Left wrist plain radiograph of the wrist · lateral projection · 16-year-old boy · imaged through cast · image size 560x904. 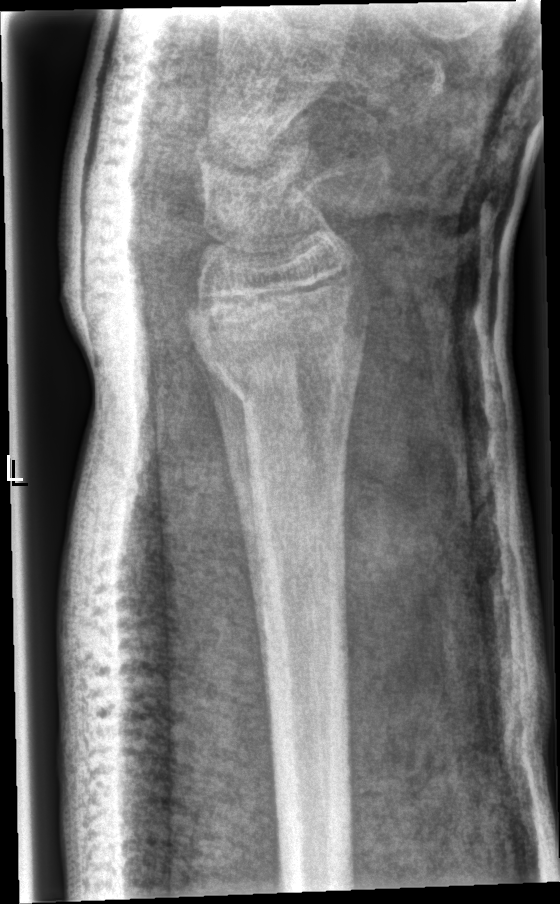
AO/OTA = 23r-M/3.1; 23u-E/7
Bone fracture = (left=197, top=337, right=368, bottom=437)